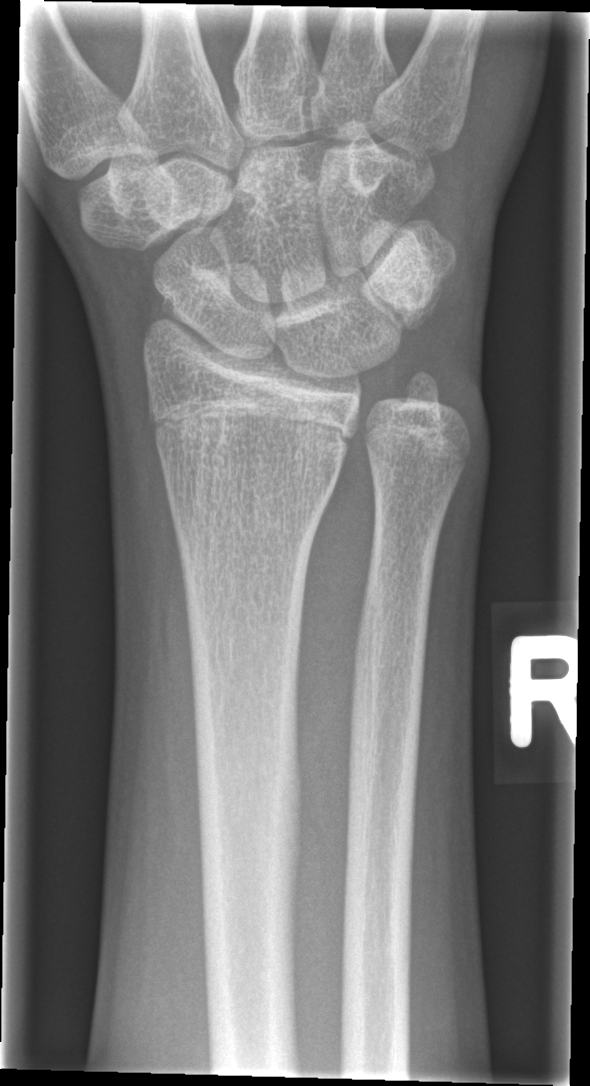

Right wrist plain radiograph of the wrist; frontal view; initial study; Siemens; 590 by 1086 pixels
Findings: No Fx annotated.